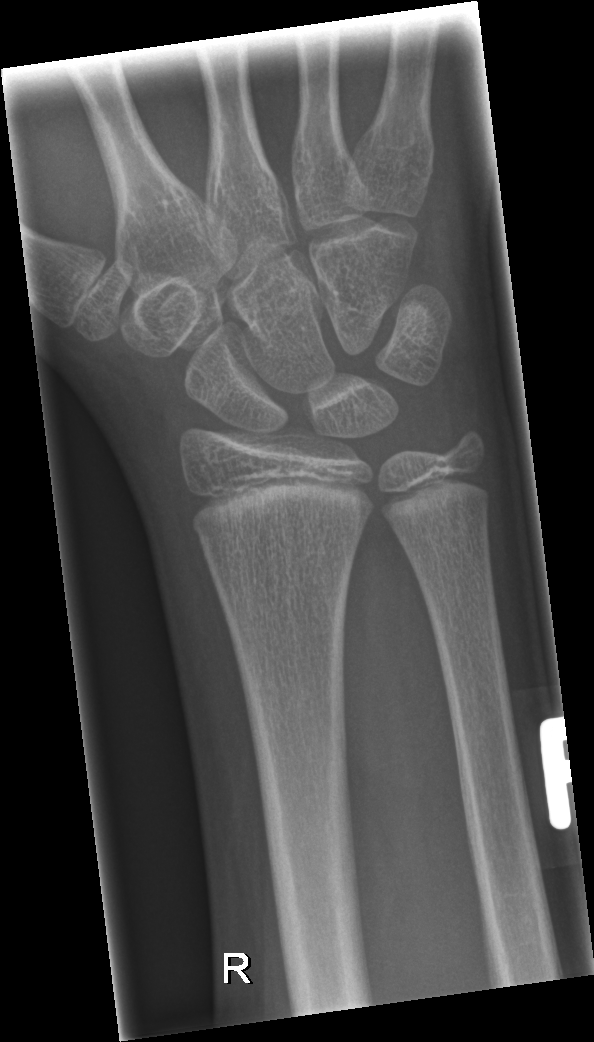

R pediatric wrist radiograph | PA/AP projection | 13.8y M.
Fx: none.